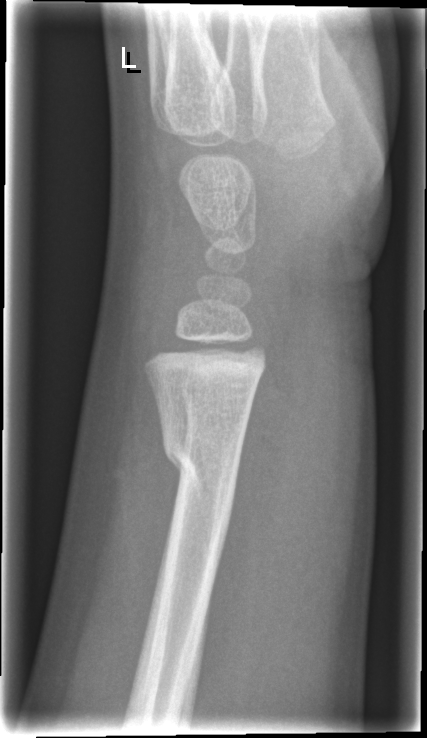
L wrist XR · lat —
FINDINGS — AO code 23-M/2.1. Fracture identified at (158, 434, 245, 523).